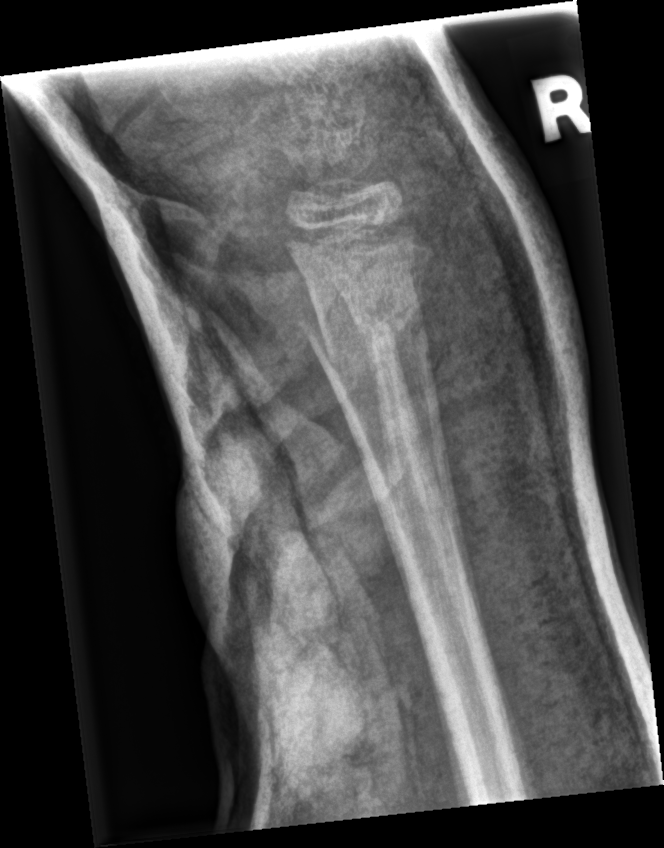

Right wrist XR | lateral | 8.8-year-old male | Siemens.
AO code 23-M/3.1. Fx identified at [297, 277, 427, 371].